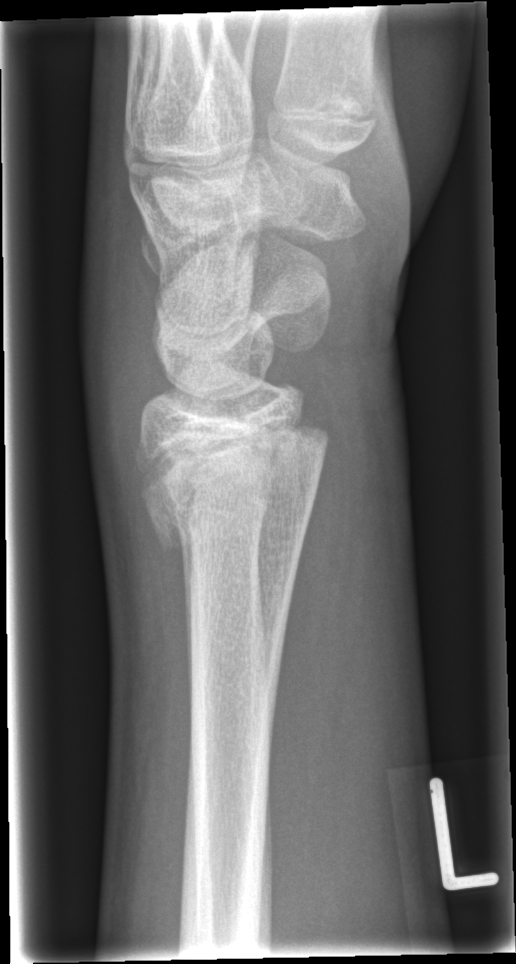 Lateral view | L wrist plain film | 15.7y M | follow-up study | Siemens | image size 516x964
Findings: Bone fracture — (135, 413, 333, 545).